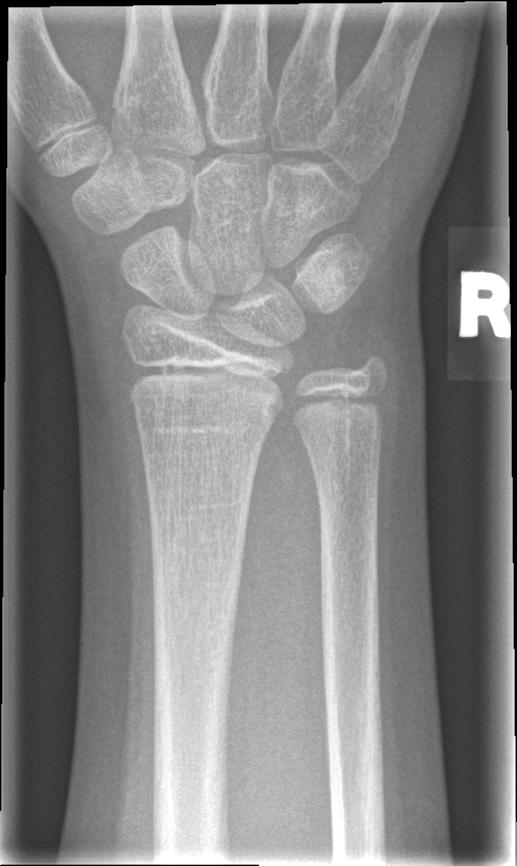 Posteroanterior projection, right wrist X-ray, age 9.5 y, girl, image 74.4 mm wide —
FINDINGS: No Fx annotated.